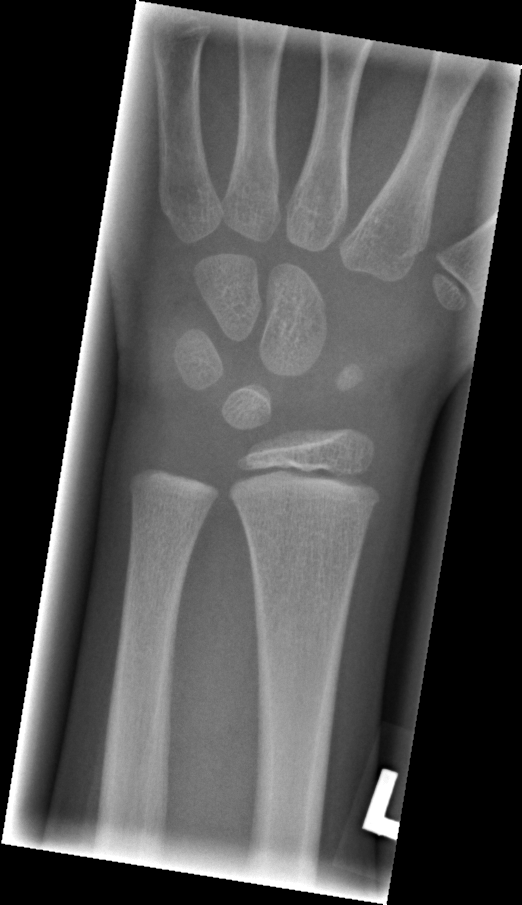

Posteroanterior, left wrist plain film, image width 75.2 mm.
Bone fracture = none labeled